R plain radiograph of the wrist | posteroanterior view | 8.6-year-old male

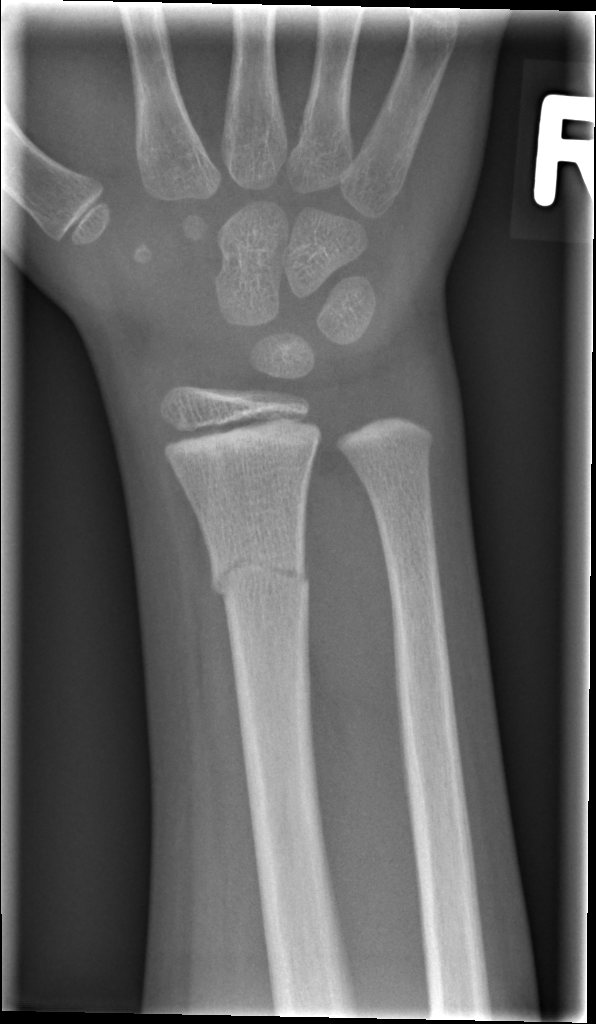
- One bone fracture at (left=210, top=547, right=313, bottom=602).
- AO code 23r-M/3.1.